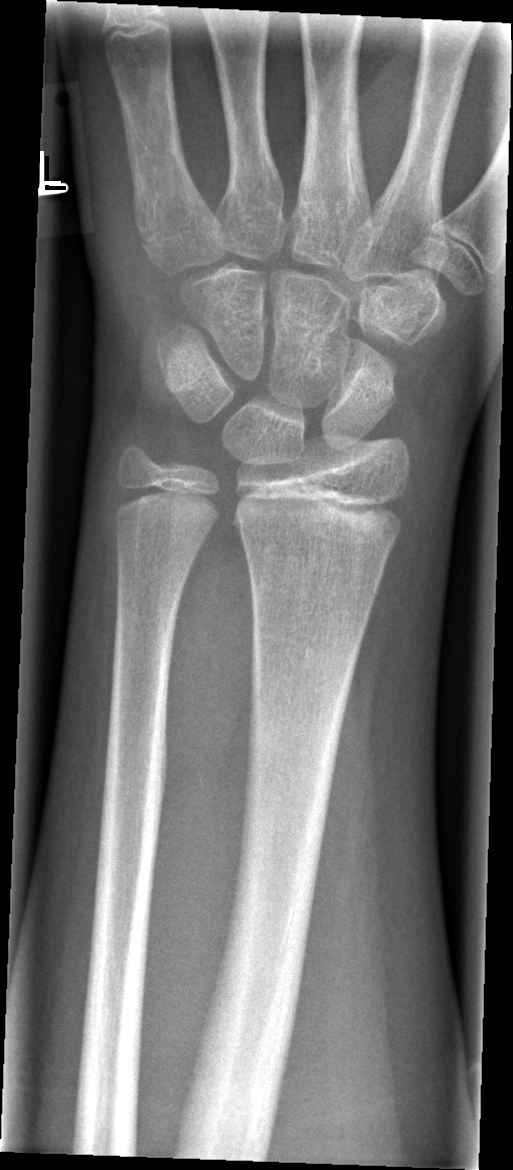 Frontal projection · left wrist XR · age 9 y, female:
fracture = none labeled